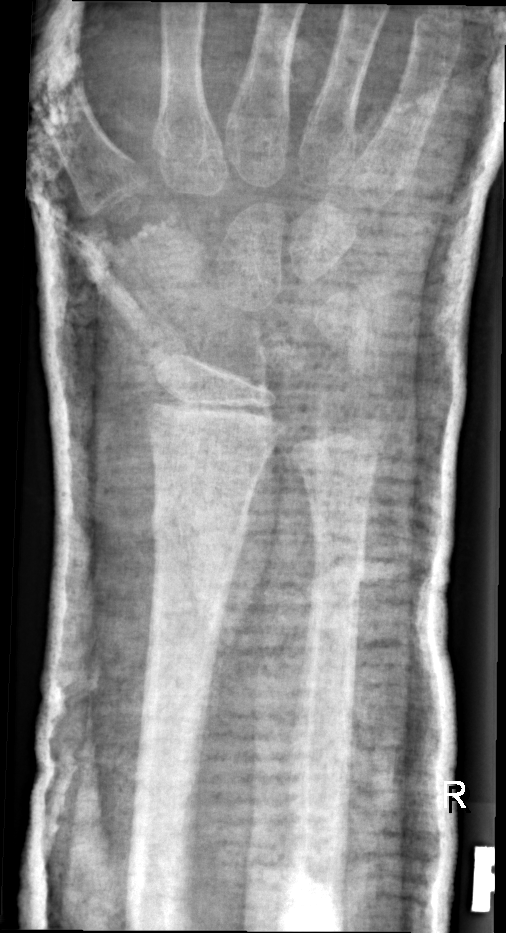
PA/AP view | Rt plain radiograph of the wrist | follow-up | imaged through cast:
{"ao": "23r-M/2.1; 23u-M/3.1", "fracture": "2 @ 145 489 253 564\n  305 557 369 603"}